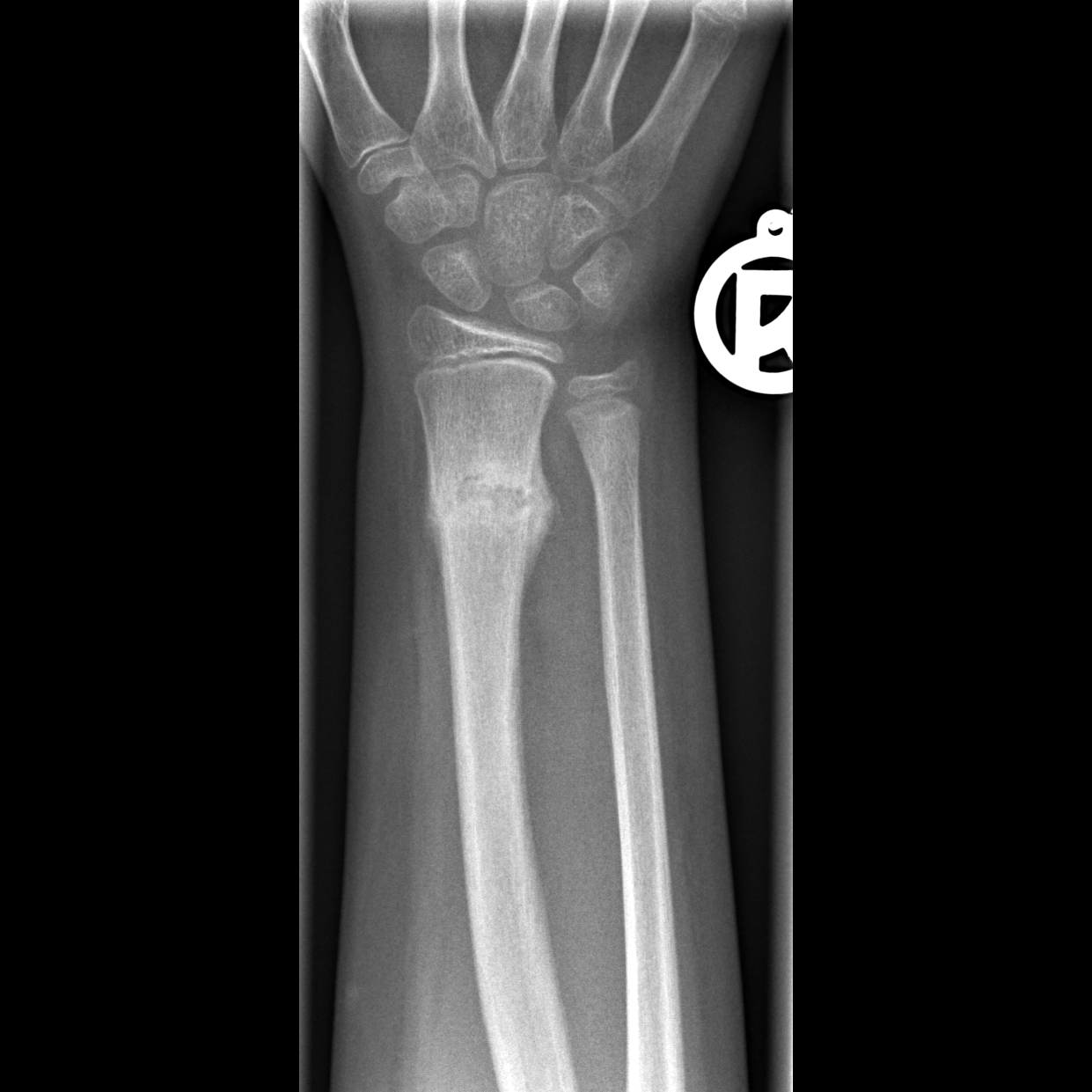 PA/AP projection; Rt wrist X-ray; girl, 9.2 yo; follow-up study; 1092 by 1092 pixels —
Coordinates are [x1, y1, x2, y2] in image pixels.
Fx: (414, 432, 560, 591).
Fracture classified AO/OTA 23r-M/3.1; 23u-M/2.1.
Reduced bone mineral density.
Periosteal thickening identified at (520, 423, 565, 634) (421, 449, 445, 594).